R wrist XR; lateral; acquired on Siemens; 352 by 978 pixels —

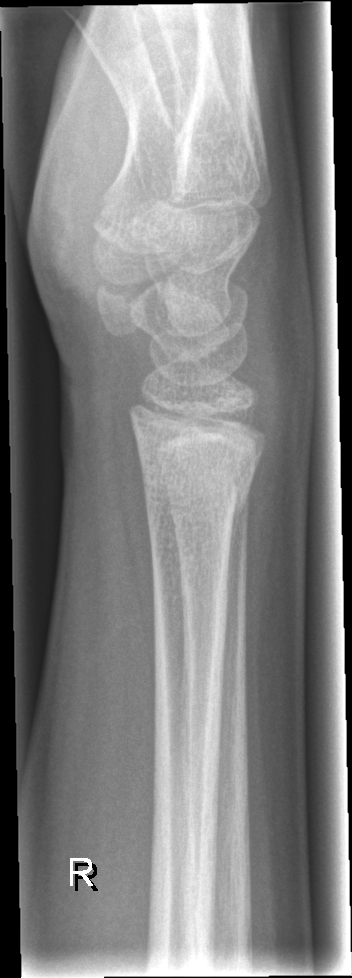

fracture: <135,454>-<260,527>
periosteal new bone: 1 @ <231,499>-<244,561>
AO code: 23r-M/2.1